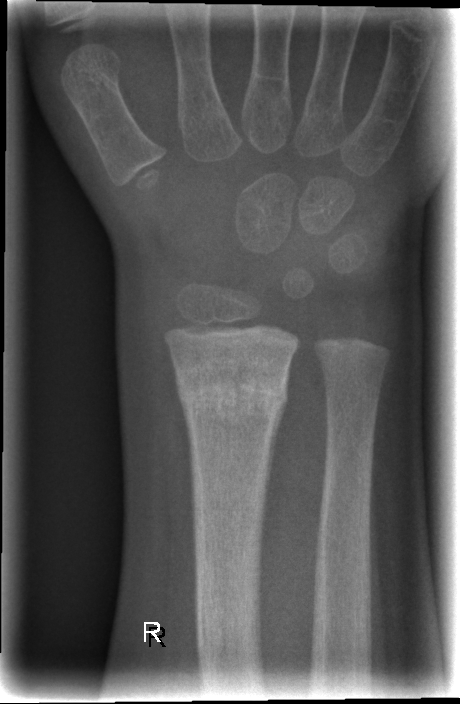

PA/AP projection | R wrist XR | age 1.8 y, boy —
Findings: (boxes as x1,y1,x2,y2 (top-left / bottom-right, pixel units)) AO/OTA classification: 23r-M/2.1. Osteopenia. Fx — 170,371,294,429.